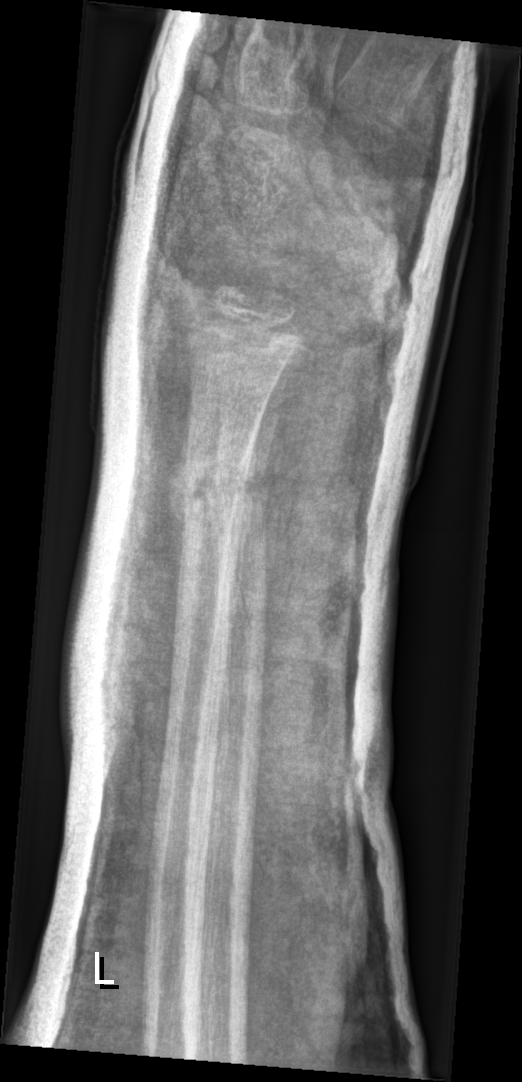
Lt wrist radiograph, lat, 7y M, in cast:
AO code = 23-M/3.1
Bone fracture = (163, 444, 278, 532)
Periosteal new bone = (167, 420, 187, 547), (237, 448, 254, 565)